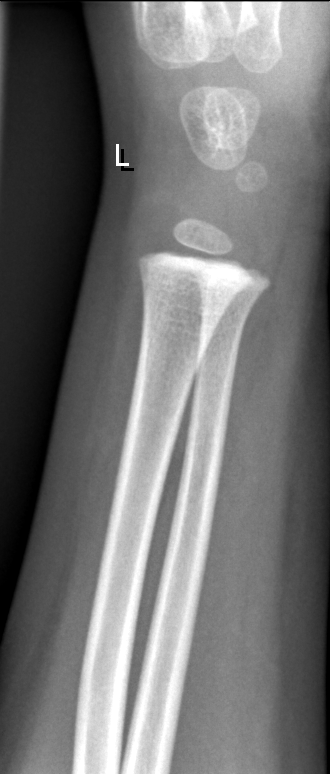 Lateral · Lt wrist plain film · 4.3y M
FINDINGS: Fx: none.